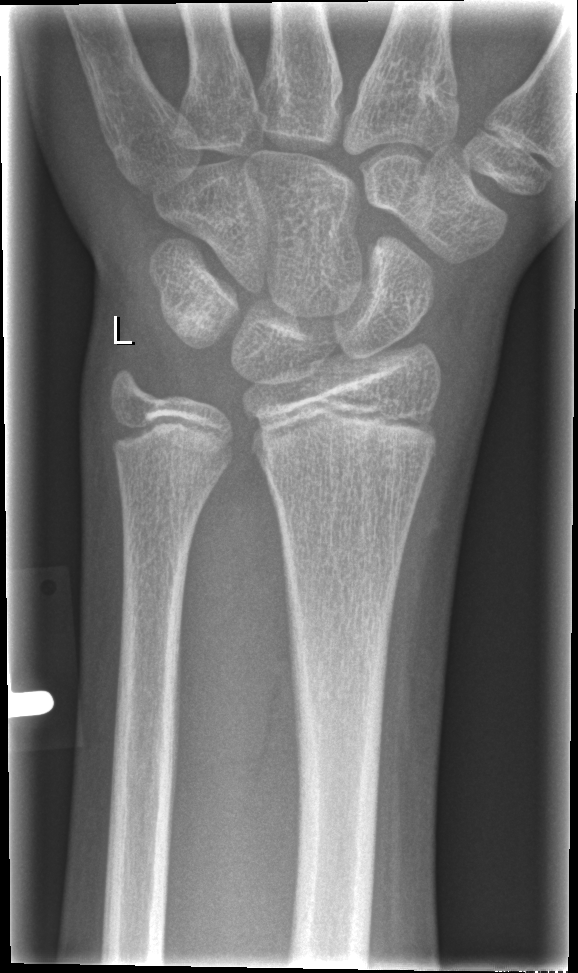 AP view | Lt plain radiograph of the wrist | 14y M | initial study | acquired on Siemens.
fracture: none labeled